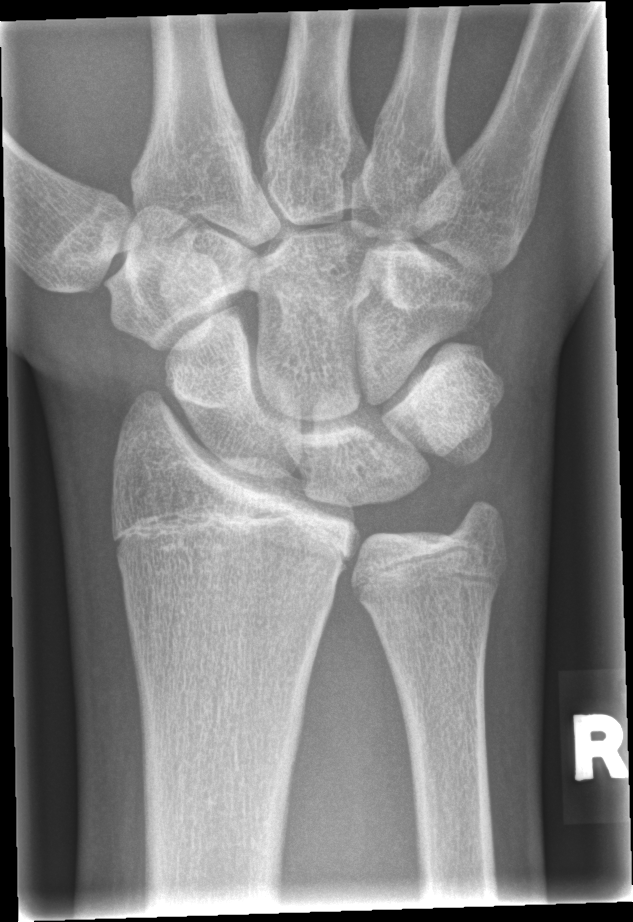 Posteroanterior view | right plain radiograph of the wrist | acquired on Siemens.
• No fracture bounding box.